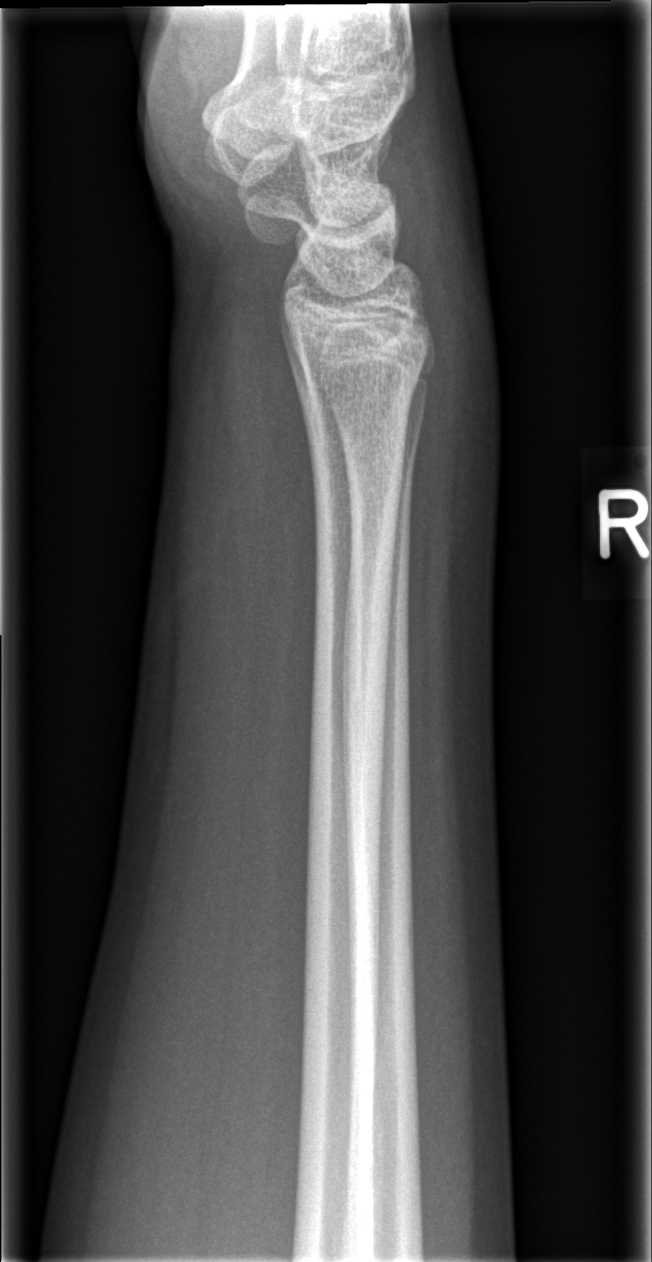 Right wrist XR; lateral; pediatric patient (girl, age 13.1):
Positive pronator fat-pad sign — bbox(218, 295, 320, 662). No fracture bounding box. Soft-tissue finding — bbox(404, 217, 502, 567).